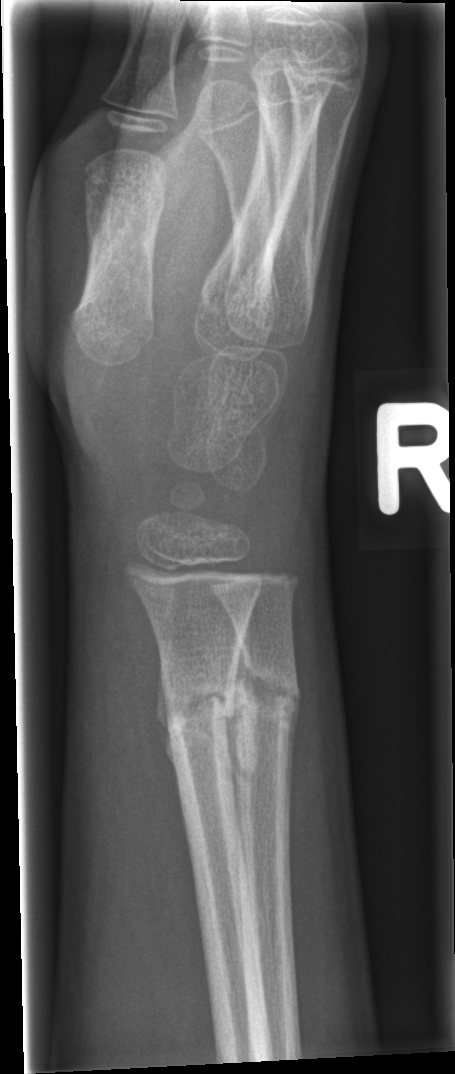

Rt wrist radiograph; lateral —
FINDINGS — (boxes as x1,y1,x2,y2 (top-left / bottom-right, pixel units)) Fracture identified at (left=155, top=660, right=241, bottom=759), (left=223, top=655, right=304, bottom=746). Fracture classified AO/OTA 23-M/3.1. Periosteal thickening identified at (left=154, top=650, right=184, bottom=807); (left=285, top=696, right=300, bottom=789).